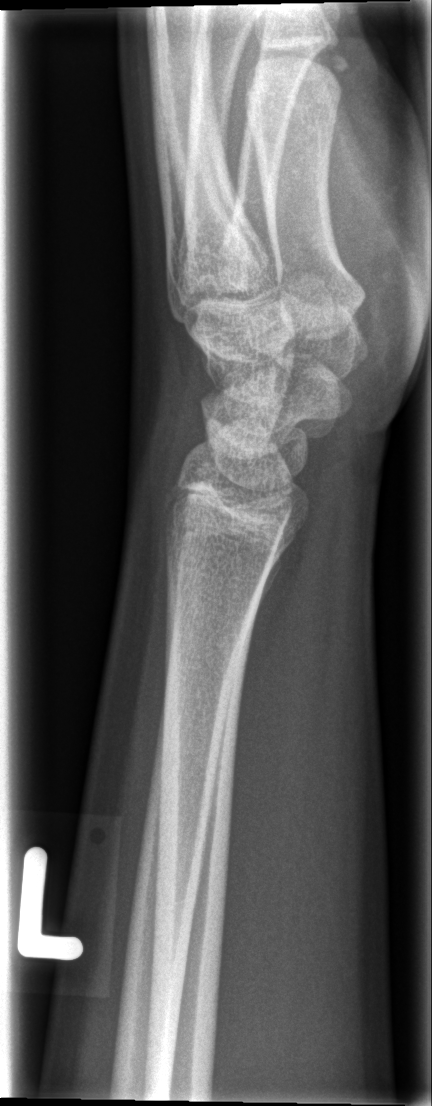
Lateral view; left wrist X-ray; pediatric patient (girl, age 13.4); acquired on Siemens —
FINDINGS: Fracture: none labeled.